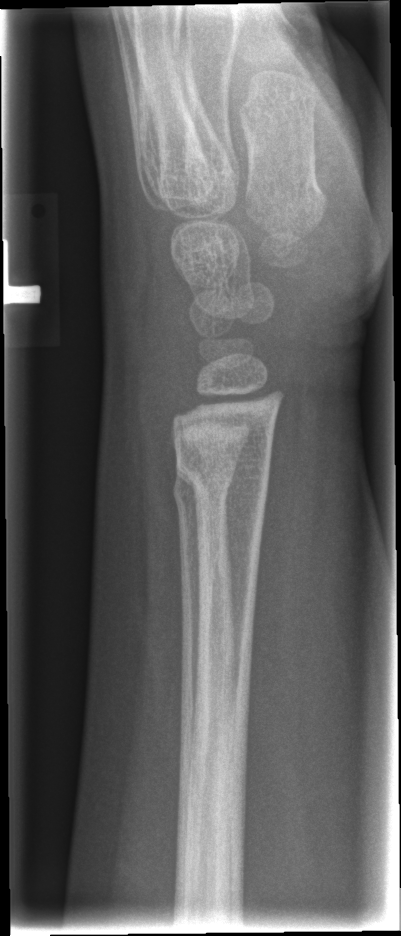
Lateral projection · L wrist X-ray · acquired on Siemens —
AO/OTA: 23-M/2.1
Fx: [x1=173, y1=446, x2=275, y2=516]; [x1=167, y1=466, x2=236, y2=524]